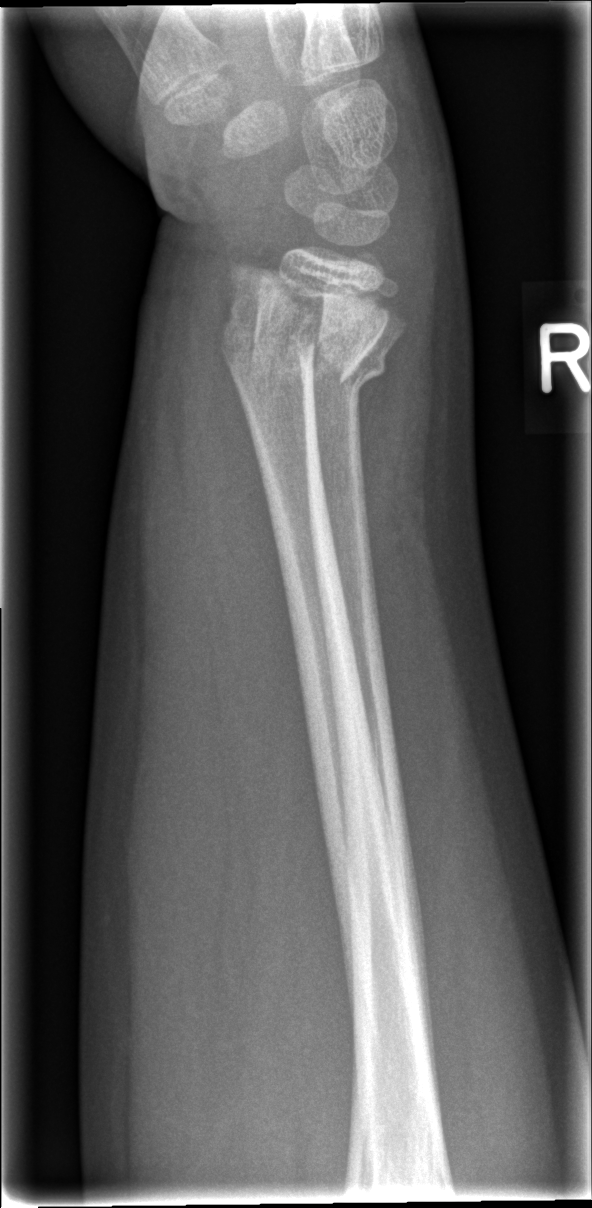 Lat; right wrist X-ray; age 7.8 y, boy; detector: Siemens; 592 by 1208 pixels —
• Two Fx at (left=212, top=254, right=369, bottom=386); (left=313, top=321, right=392, bottom=394).
• Fracture classified AO/OTA 23-M/3.1.